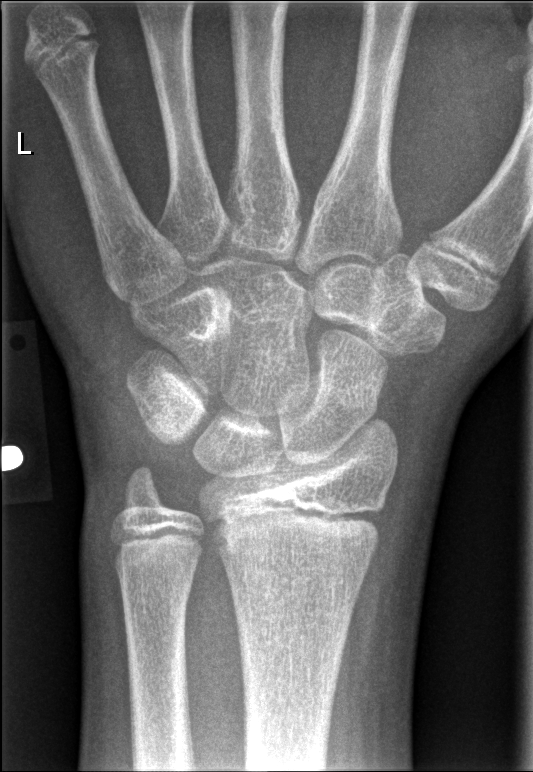 L wrist X-ray, AP view, girl, 11.6 yo —
Findings: No fracture bounding box.